Right wrist X-ray | PA/AP projection | girl, 5.8 yo | initial study. 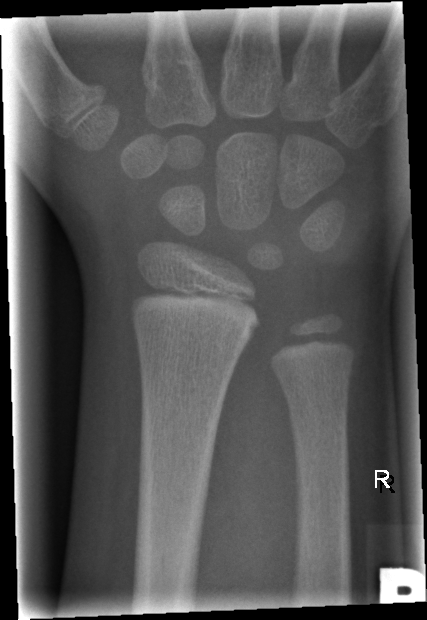

Bone fracture: none labeled